Lateral view | left wrist pediatric wrist radiograph | girl, 8.9 yo | imaged through cast | 79.9 mm image width:

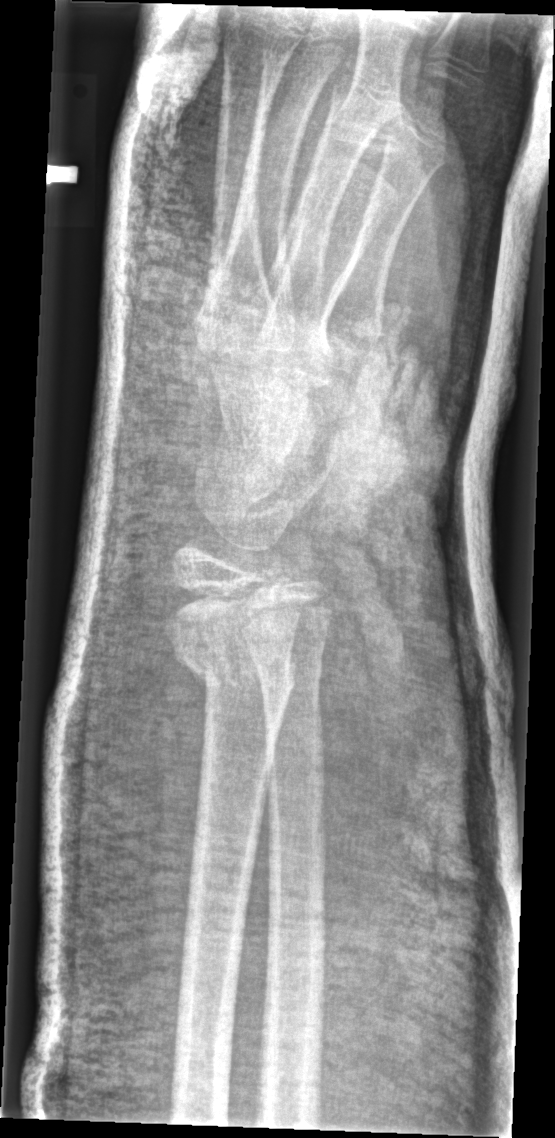

AO code 23r-M/3.1; 23u-M/2.1. Fracture: 163 620 301 698
  250 642 329 697.